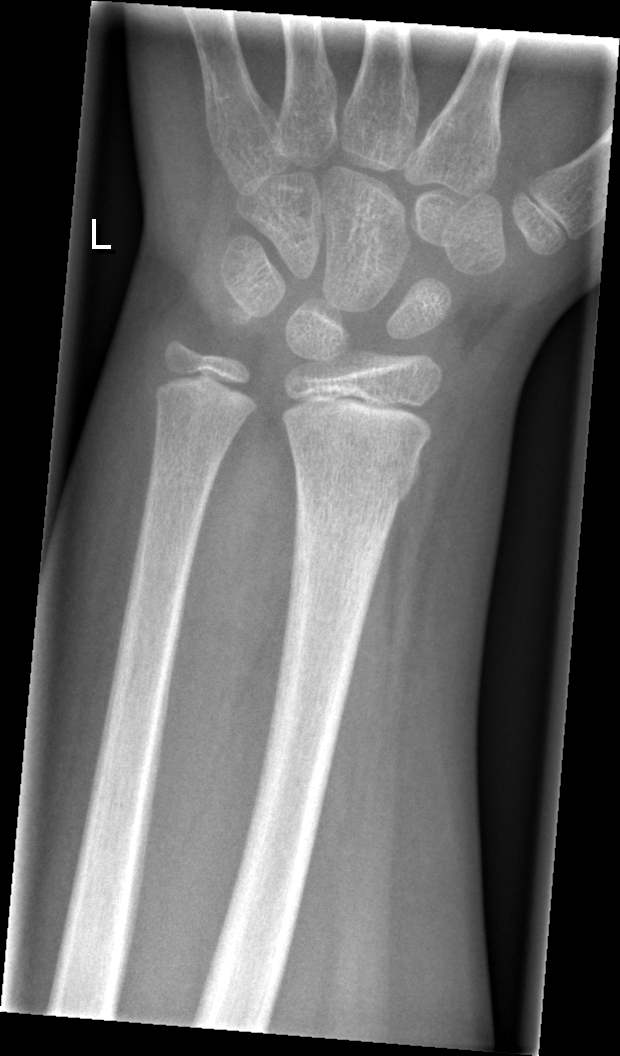 PA projection | L wrist plain film —
(coordinates are [x1, y1, x2, y2] in image pixels)
Q: Locate any fractures.
A: Fracture: [x1=289, y1=439, x2=426, y2=510]
Q: AO code?
A: AO code 23r-M/2.1